Lat projection | Rt wrist X-ray | boy, 11.6 yo 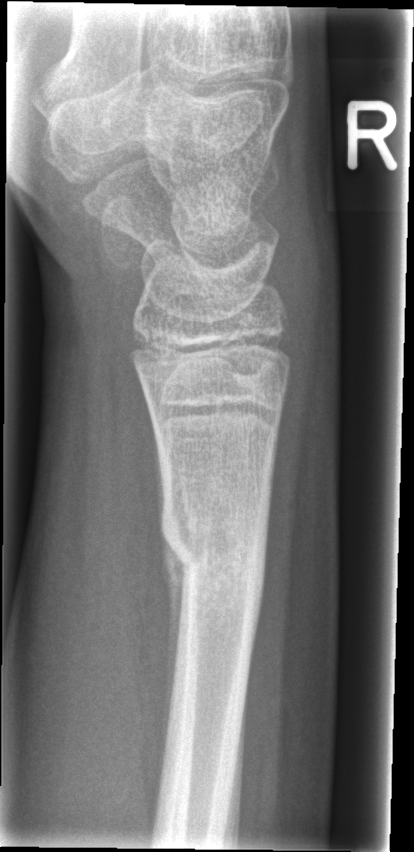
ao: 23r-M/2.1
fracture: 1 @ 154,503,274,612
periostealreaction: 161,537,185,757; 146,399,166,530